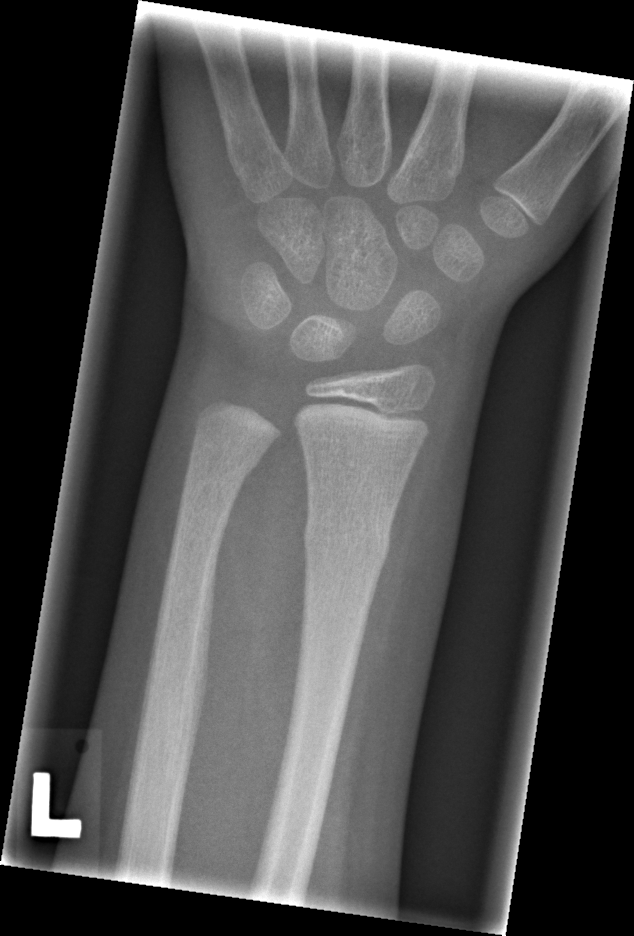 AP · left wrist plain film · detector: Siemens:
AO code = 23-M/2.1
Bone fracture = 301 513 393 573 | 180 442 264 506